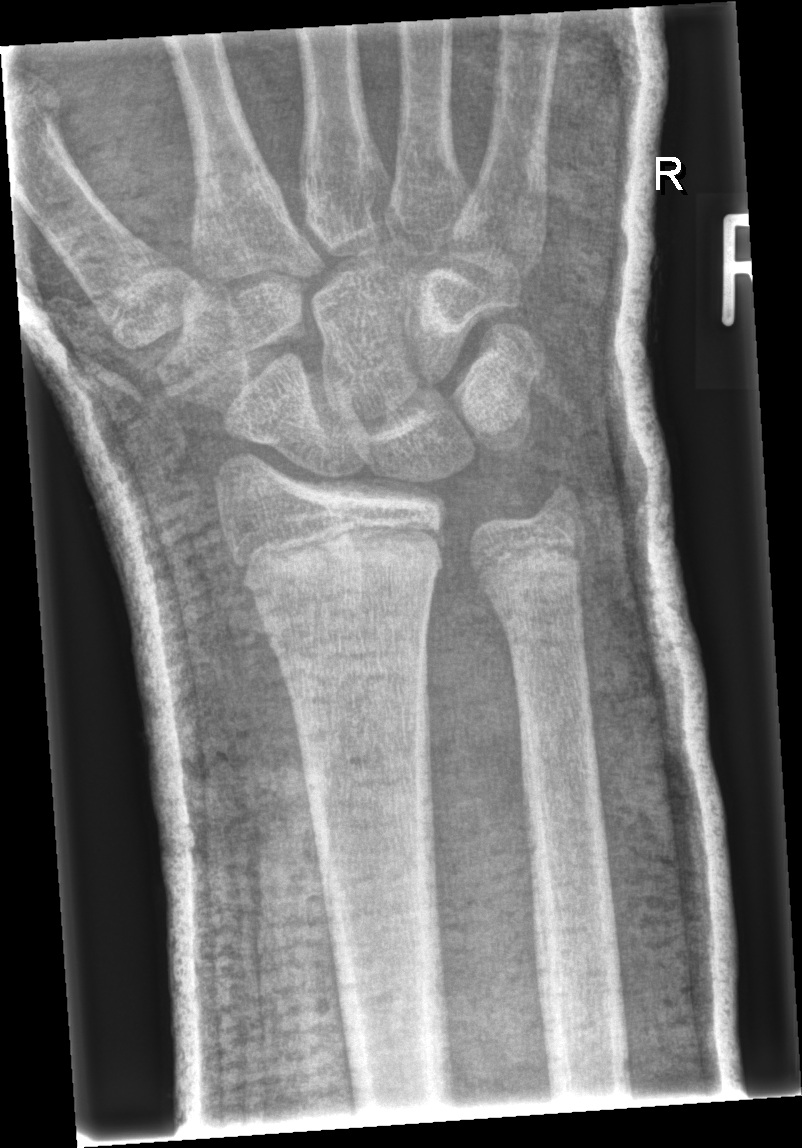
PA view, right wrist radiograph, cast present.
  fracture: 1 @ [x1=232, y1=521, x2=449, y2=605]